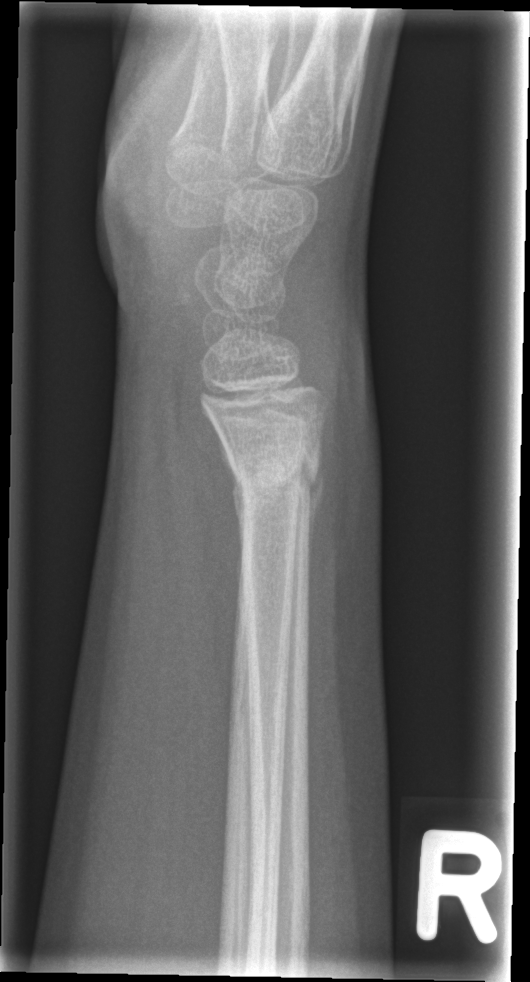

Right wrist plain radiograph of the wrist · lateral · male, 8.7 yo —
  # bounding boxes in image-pixel xyxy
  fracture: 1 @ (left=229, top=464, right=324, bottom=509)
  ao: 23r-M/3.1
  osteopenia: present